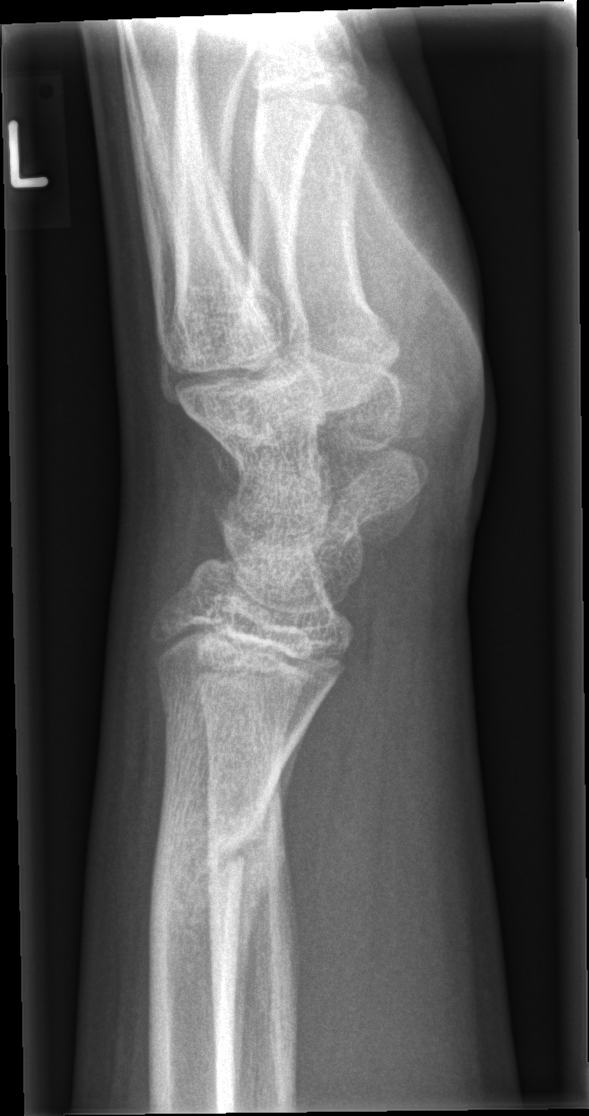
L wrist plain film · lateral view —
Periosteal thickening = 1 @ (228, 712, 310, 1099)
Fracture = (145, 797, 273, 950)
Osteopenia = present